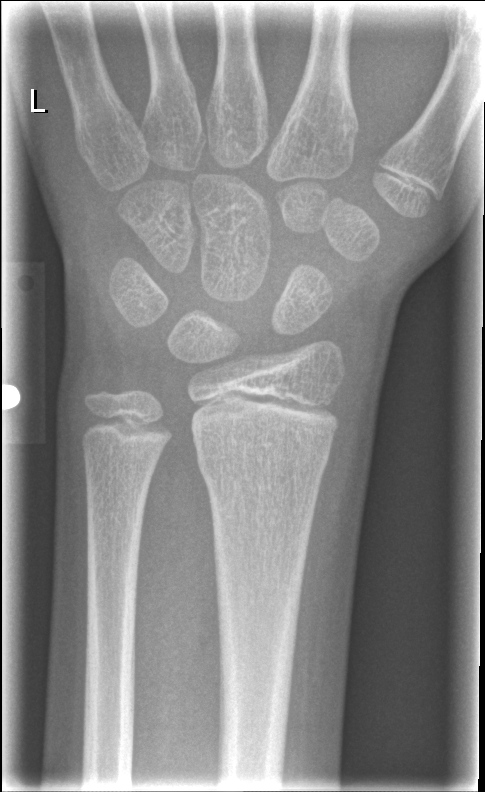

Frontal | left wrist X-ray | age 11 y, boy | image 69.8 mm wide:
Bone fracture: (195, 445, 331, 487)